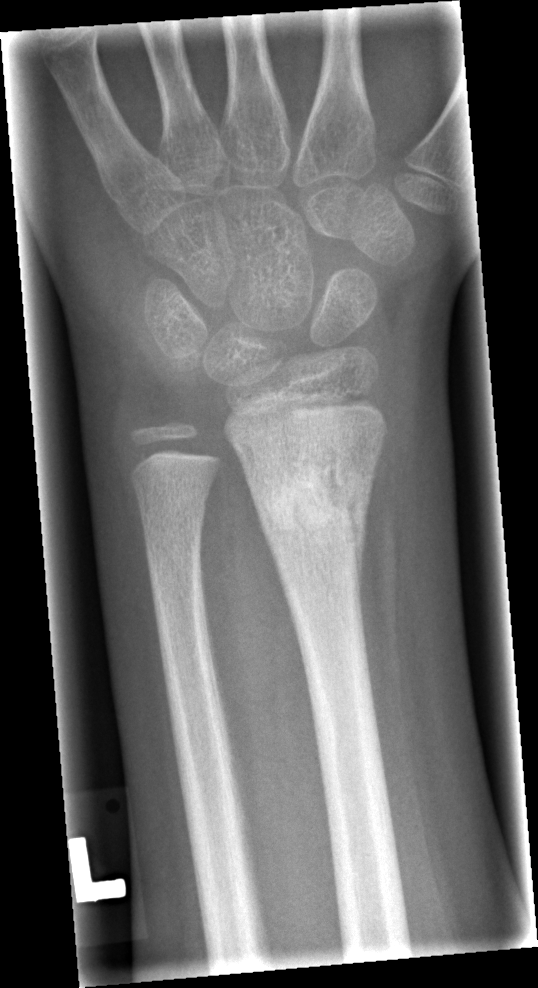 AP; Lt pediatric wrist radiograph; pediatric patient (girl, age 7.2); acquired on Siemens; 538 by 988 pixels.
FINDINGS — AO code 23r-M/3.1. Bone fracture identified at [x1=253, y1=444, x2=382, y2=541]. One periosteal reaction at [x1=350, y1=479, x2=371, y2=598].